R plain radiograph of the wrist; lat view; follow-up; imaged through cast. 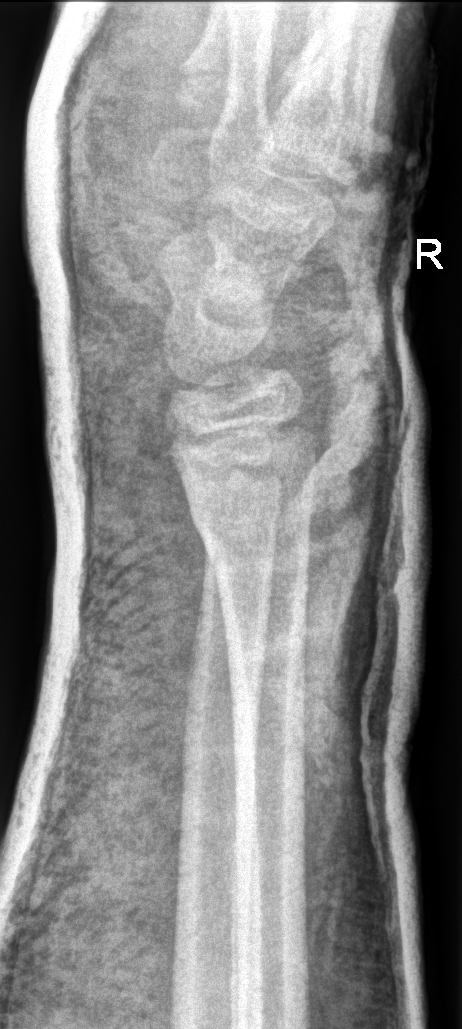
{
  "ao": "23r-M/3.1",
  "fracture": "182,495,318,540"
}